Lat view | Rt wrist X-ray | 652 by 984 pixels.

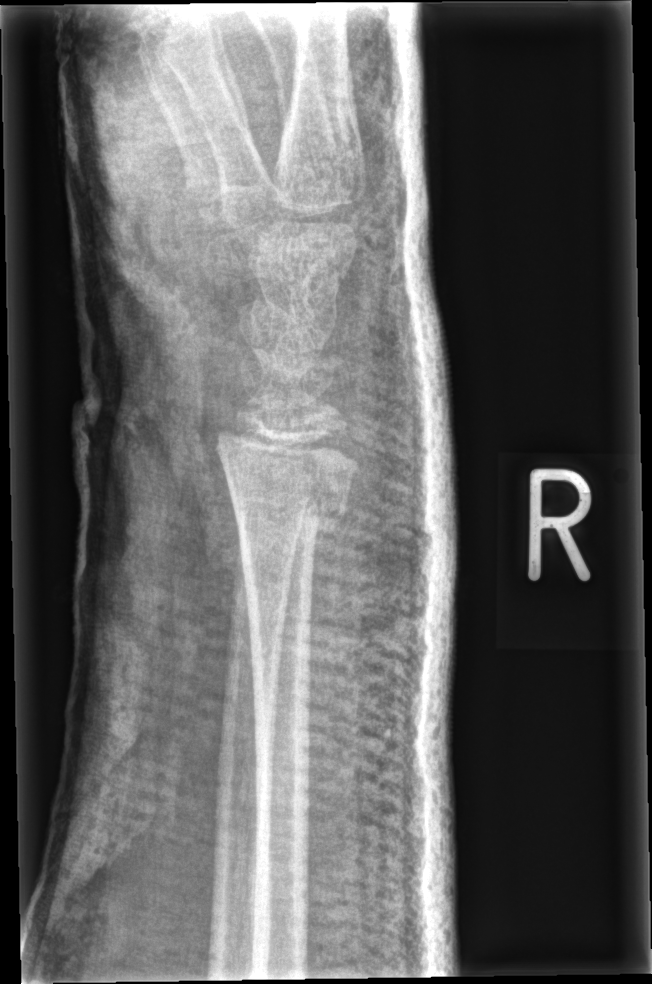 Q: Is there a fracture?
A: One Fx at bbox(224, 463, 357, 554)
Q: AO code?
A: AO code 23r-M/3.1; 23u-E/7